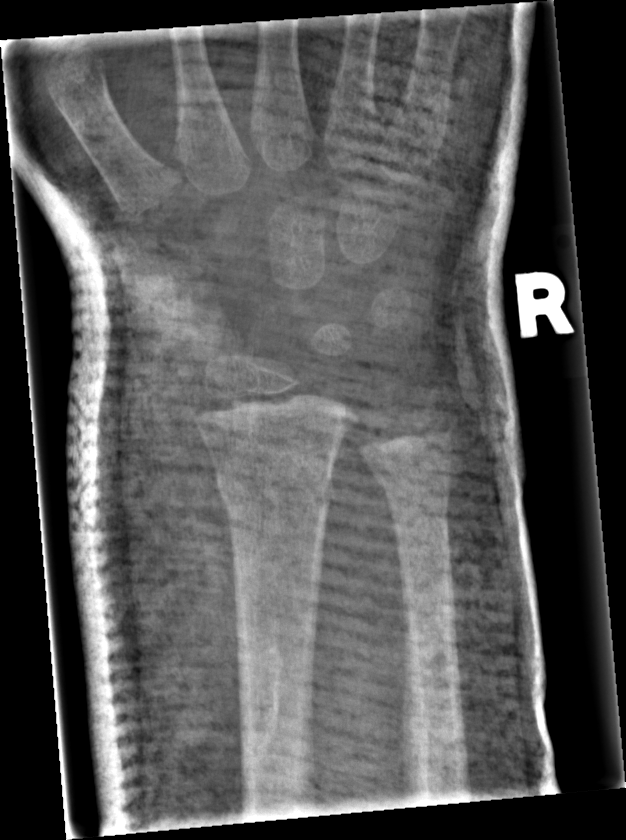
Right wrist plain radiograph of the wrist; frontal projection; 90.1 mm image width.
AO/OTA classification: 23r-M/3.1; 23u-M/2.1. Fracture identified at [212, 455, 336, 527]; [366, 447, 456, 496].